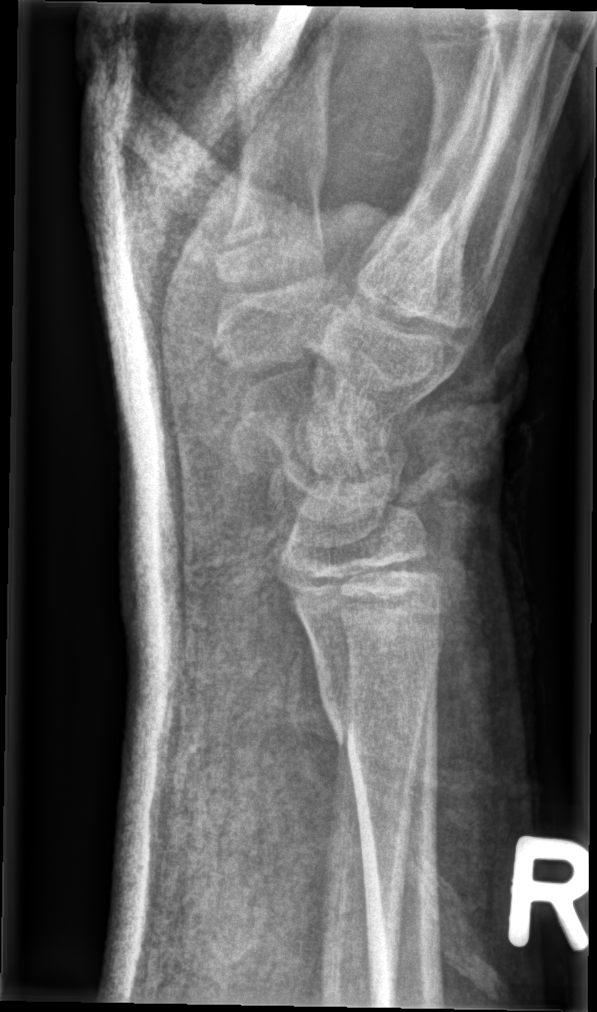
R wrist X-ray · lat view · cast in situ.
(coordinates are [x1, y1, x2, y2] in image pixels)
fracture = bbox(320, 675, 442, 758)
AO classification = 23r-M/2.1